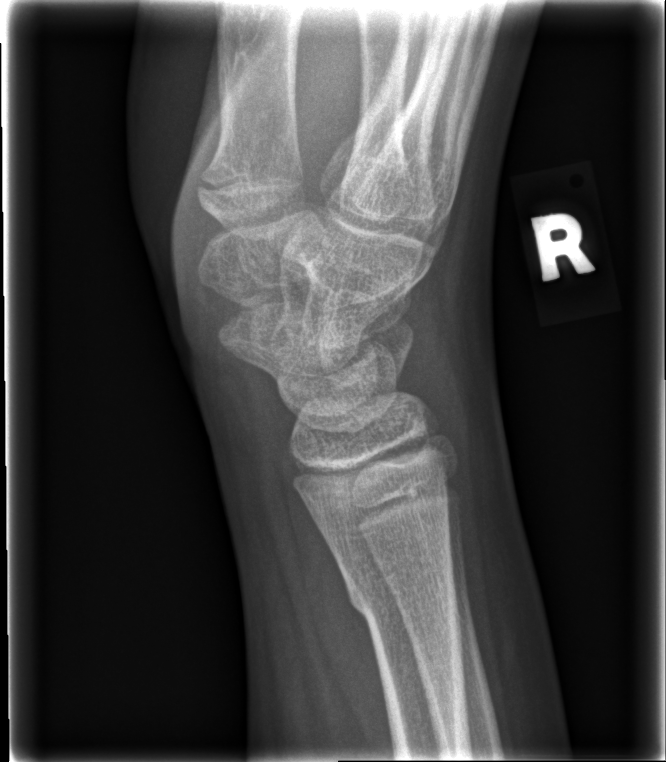

Lat view; R wrist radiograph
FINDINGS — (boxes as x1,y1,x2,y2 (top-left / bottom-right, pixel units)) Fracture: [x1=342, y1=554, x2=463, y2=632]. AO code 23r-M/2.1.